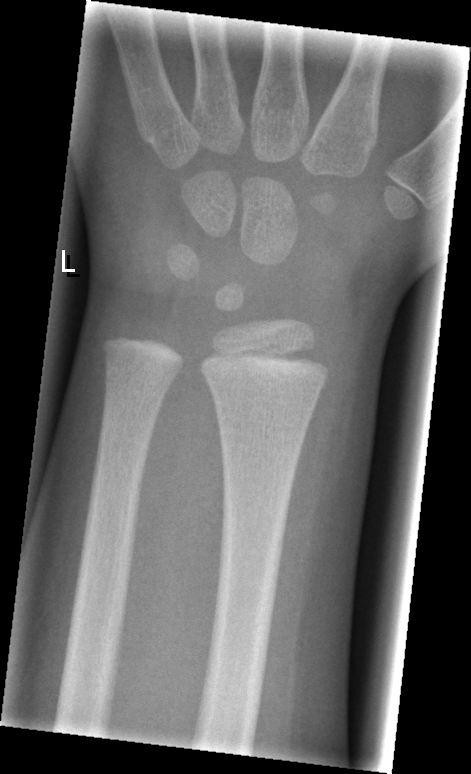 PA projection, left plain radiograph of the wrist, presentation radiograph:
Findings: No fracture labeled.